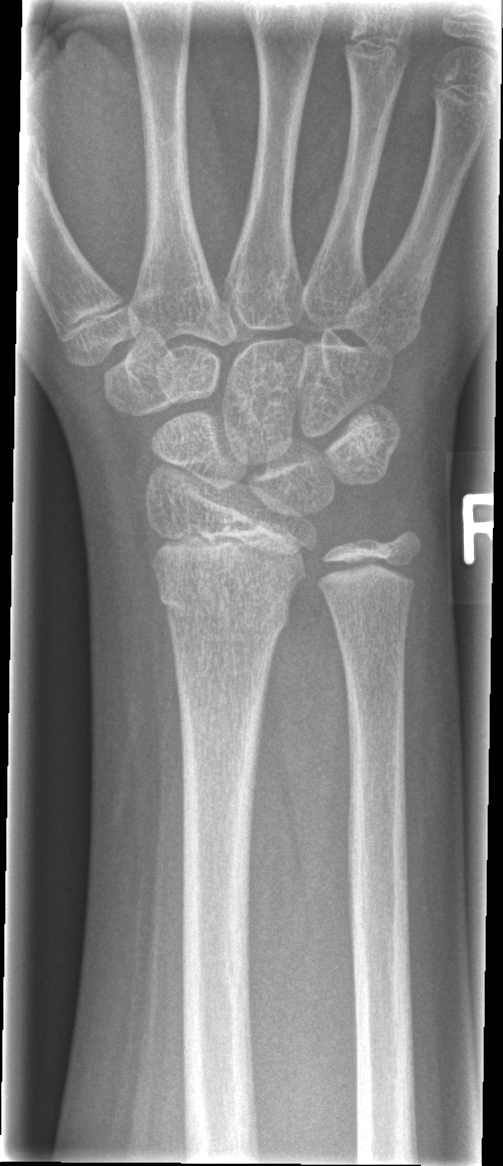
Right pediatric wrist radiograph; frontal projection; 503 x 1166 px —
(bounding boxes in image-pixel xyxy)
AO code: 23r-M/2.1
Bone fracture: (left=153, top=571, right=292, bottom=641)